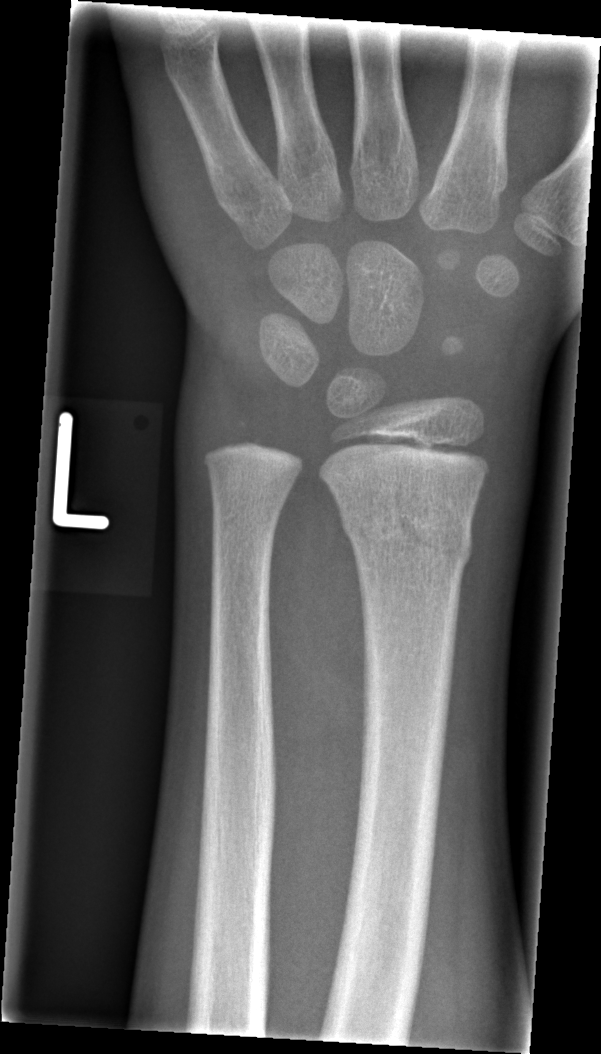

Left wrist plain film; PA view:
Bounding boxes in image-pixel xyxy. Fracture — <335,485>-<478,577>.